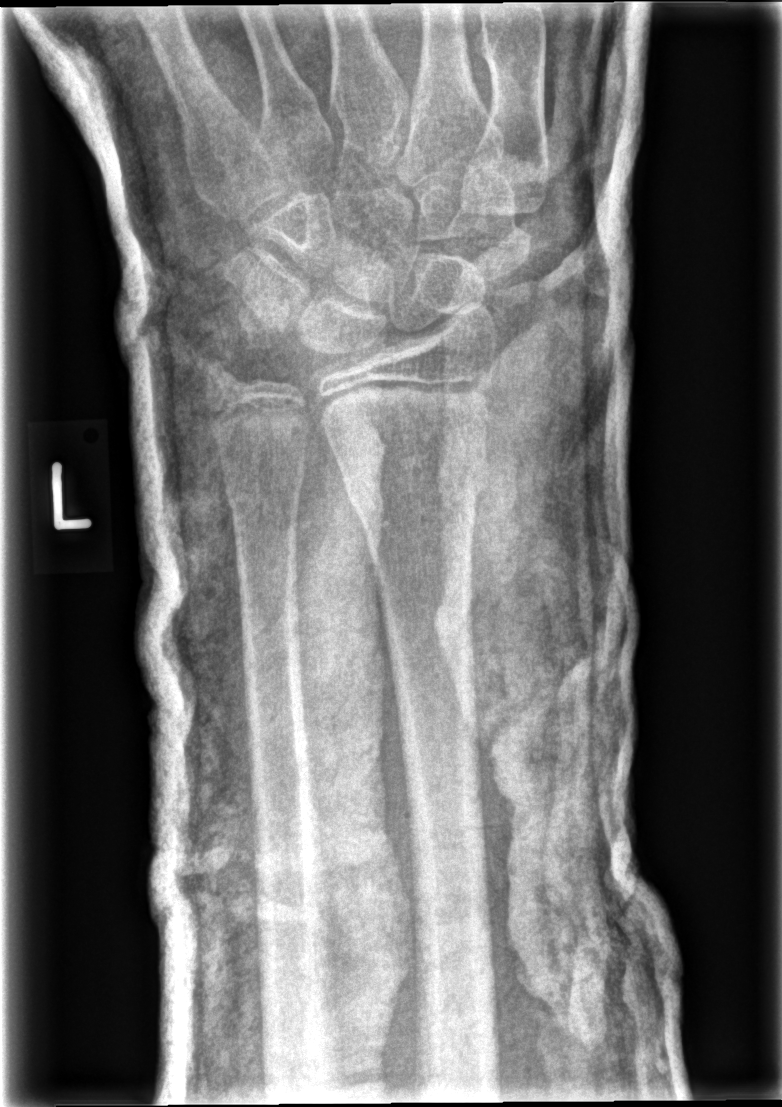

PA · Lt wrist radiograph:
bone fracture: (left=338, top=452, right=489, bottom=533); (left=225, top=449, right=306, bottom=523)
AO/OTA: 23-M/2.1